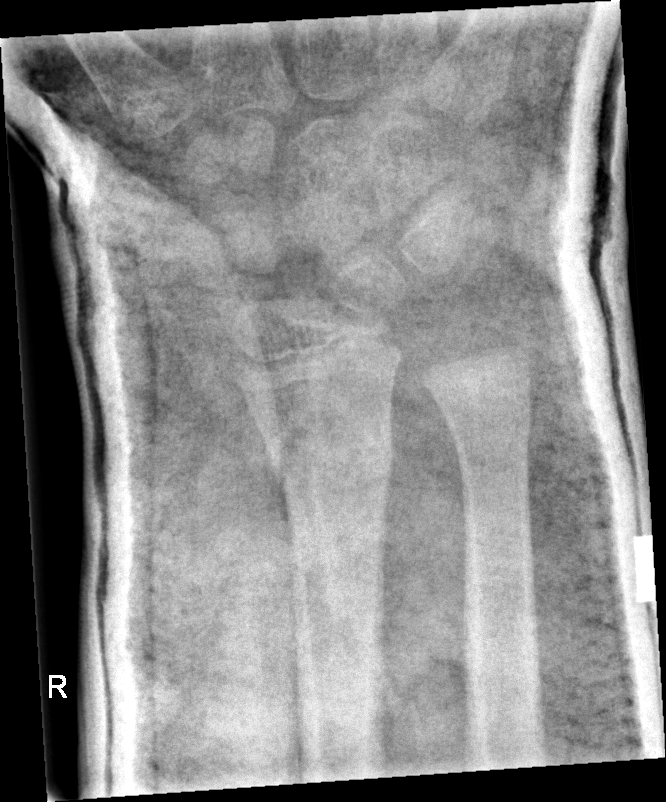 R wrist X-ray · posteroanterior projection · imaged through cast.
(bounding boxes in image-pixel xyxy)
Fracture = 266 434 394 502
AO/OTA = 23r-M/3.1